Lat projection · Lt wrist radiograph · pediatric patient (female, age 11.9) · index exam · 57.3 mm image width · 398x788: 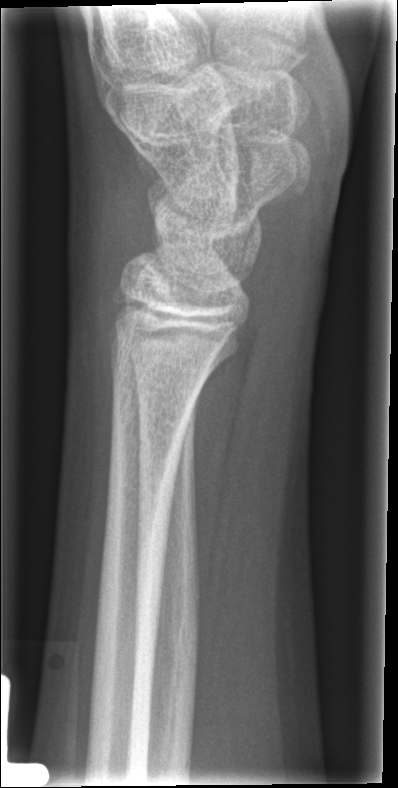
FINDINGS — Fracture: none labeled.